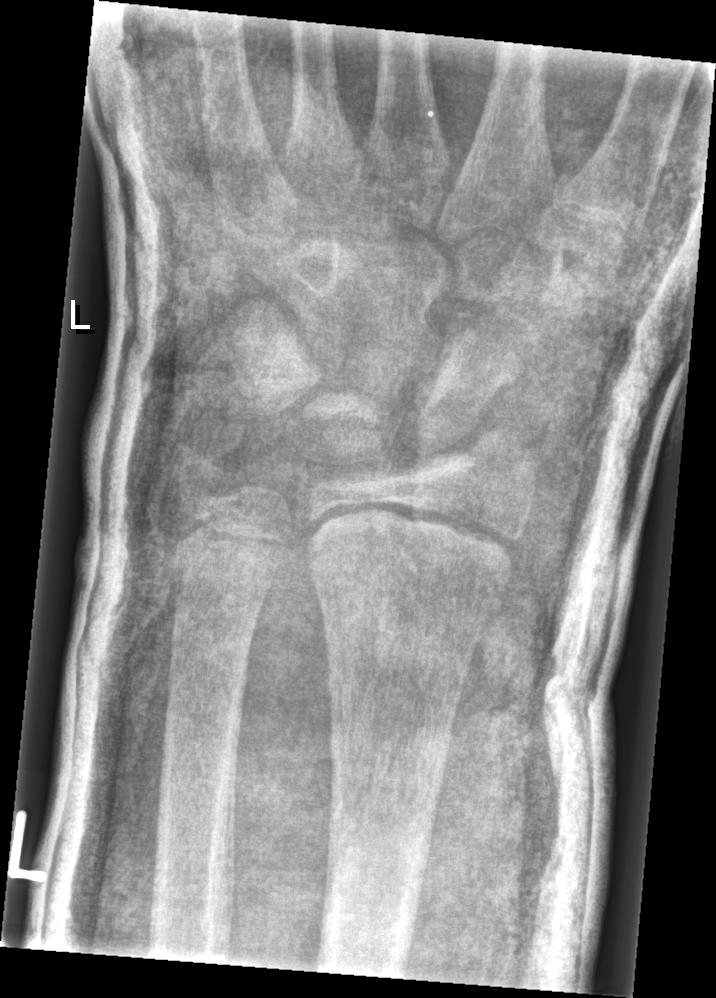

Left wrist radiograph; AP; follow-up study; in cast.
AO code 23r-M/3.1; 23u-E/7. Fracture present, but no bounding box because it is not clearly seen in this view.